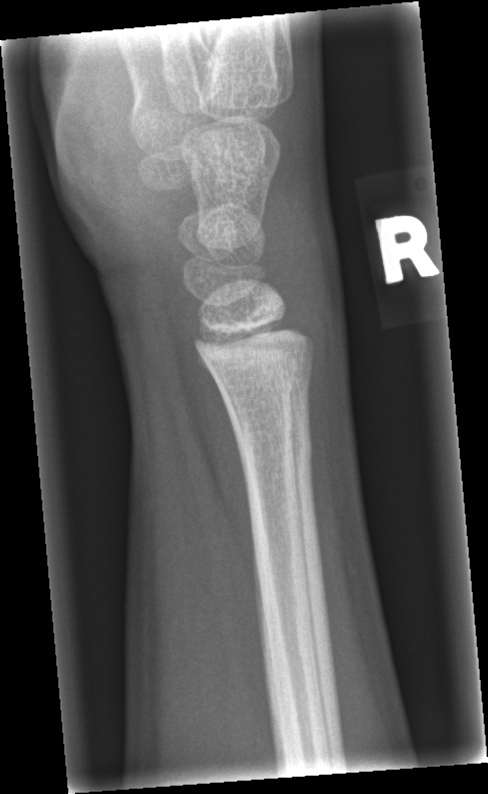

Rt wrist X-ray | lat projection | pediatric patient (male, age 10.4) | initial study —
Bounding boxes in image-pixel xyxy. Fracture: [233, 420, 317, 478]. AO code 23r-M/2.1.